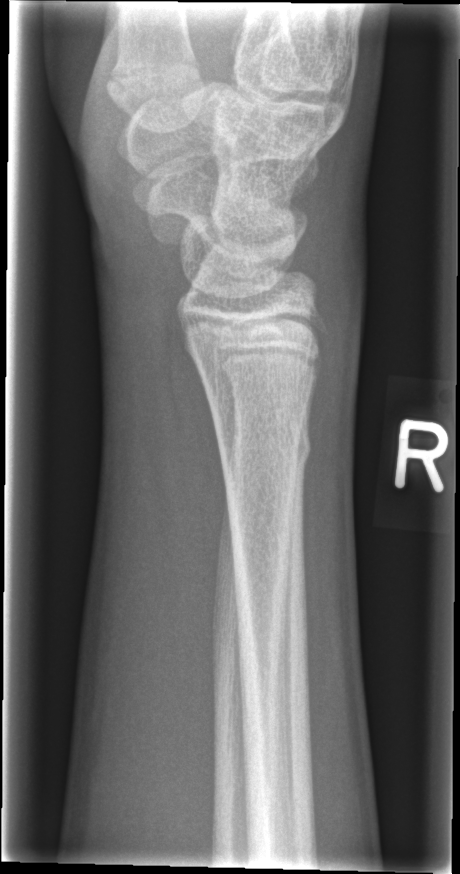 Lat view | R wrist X-ray | female, 11.9 yo | 460 x 874 px
AO/OTA classification: 23r-M/2.1. Fx — (212, 420, 315, 469).